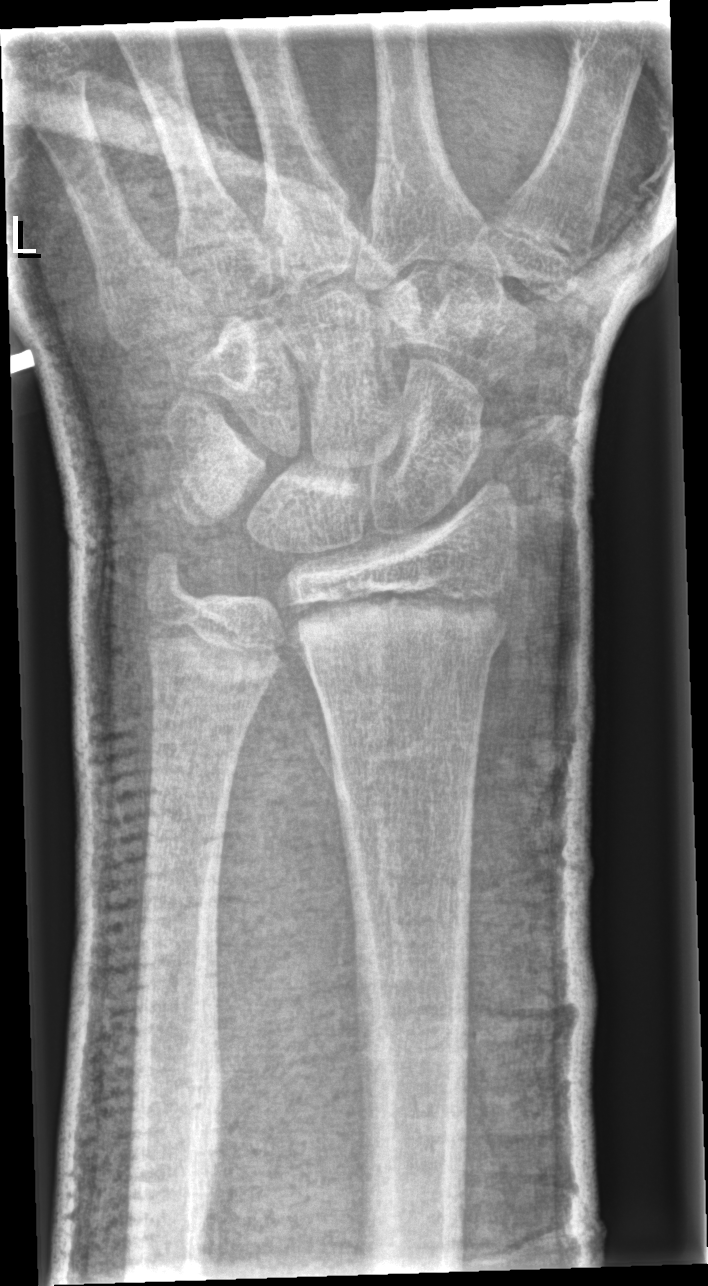 PA projection, Lt wrist XR, boy, 14.3 yo, follow-up:
  fracture: 1 @ 287 580 514 668